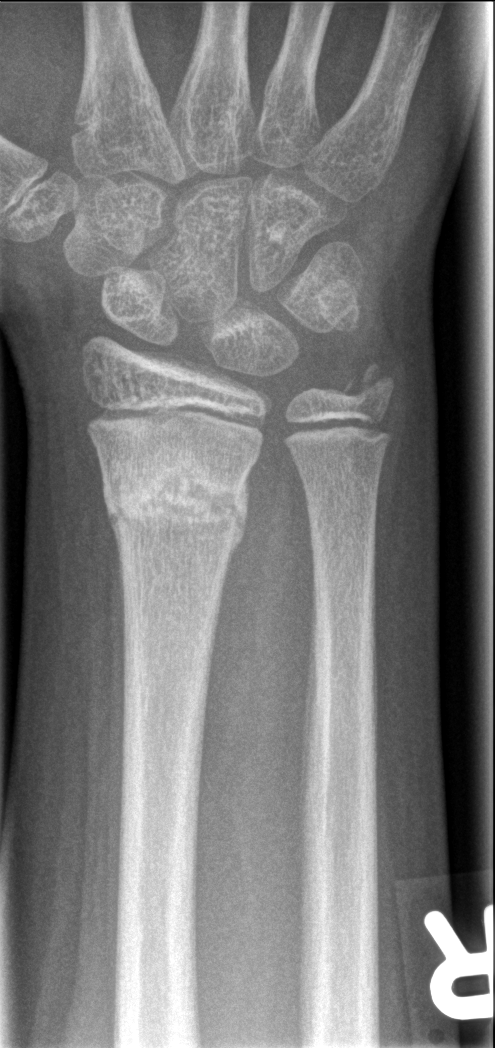
Frontal projection, right wrist radiograph, detector: Siemens.
AO code = 23r-M/2.1; 23u-E/7
Fx = <99,447>-<252,557>, <344,362>-<396,414>